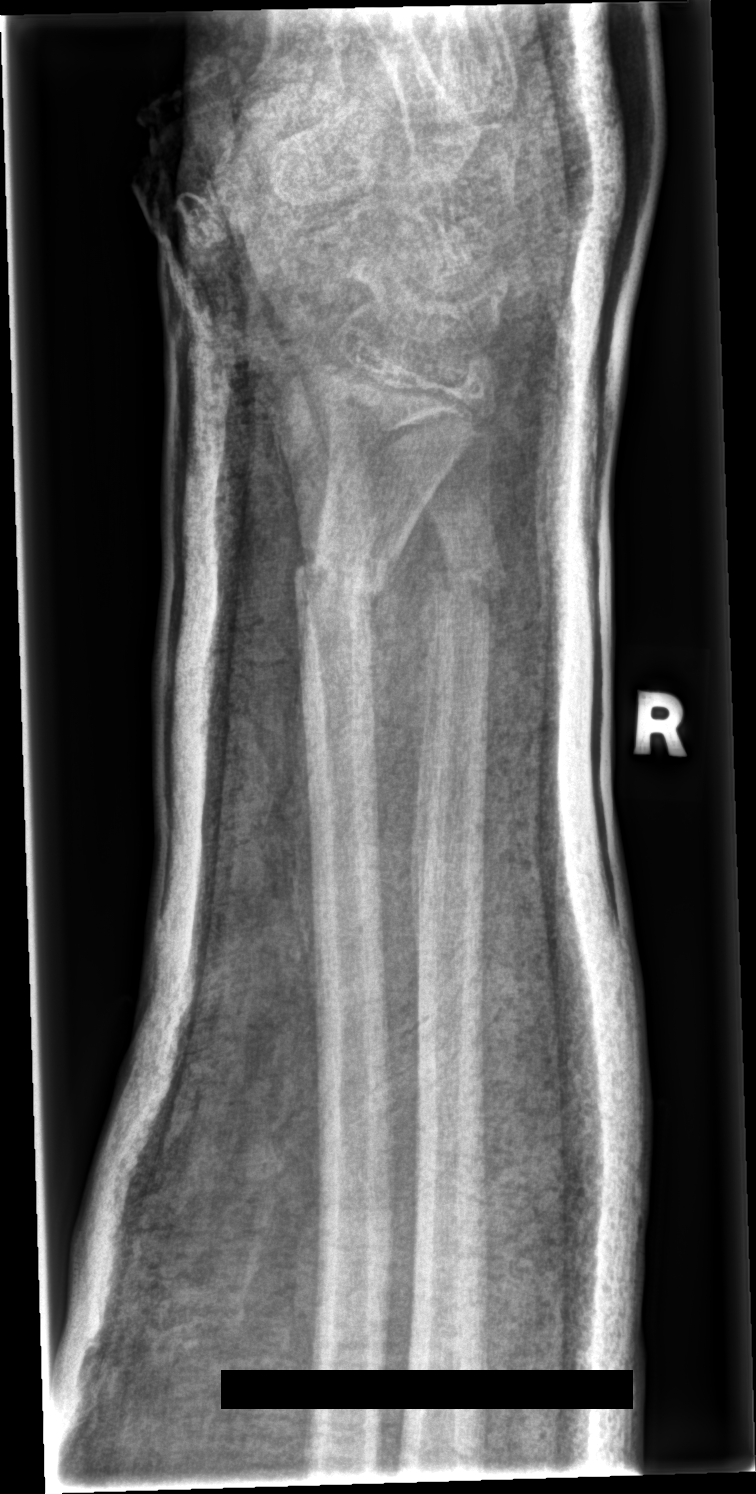 Lateral | Rt wrist X-ray | 13-year-old male | image width 108.9 mm:
Boxes as x1,y1,x2,y2 (top-left / bottom-right, pixel units).
Two fractures at [x1=284, y1=526, x2=406, y2=623], [x1=415, y1=550, x2=516, y2=633].
AO/OTA classification: 23-M/3.1.